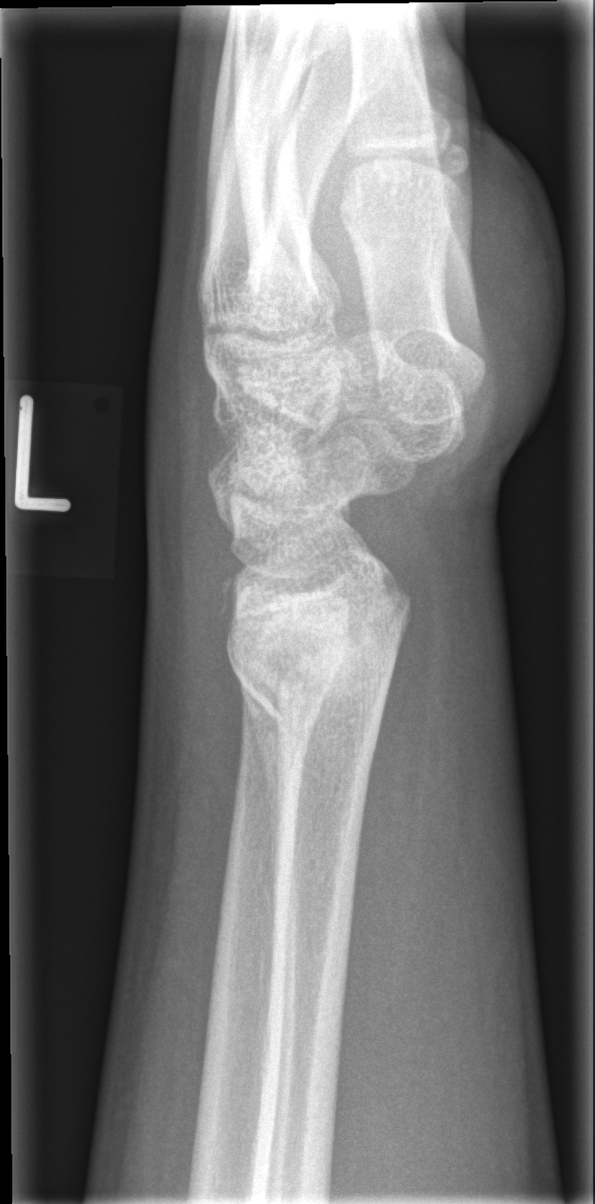

Left wrist plain film; lat projection; 14y M; follow-up study —
Q: What is the AO/OTA classification?
A: Fracture classified AO/OTA 23r-M/3.1; 23u-E/7
Q: Any fracture seen?
A: One fracture at 230 657 397 751
Q: Is there osteopenia?
A: Osteopenic
Q: Any periosteal thickening?
A: Periosteal new bone — 235 668 291 934